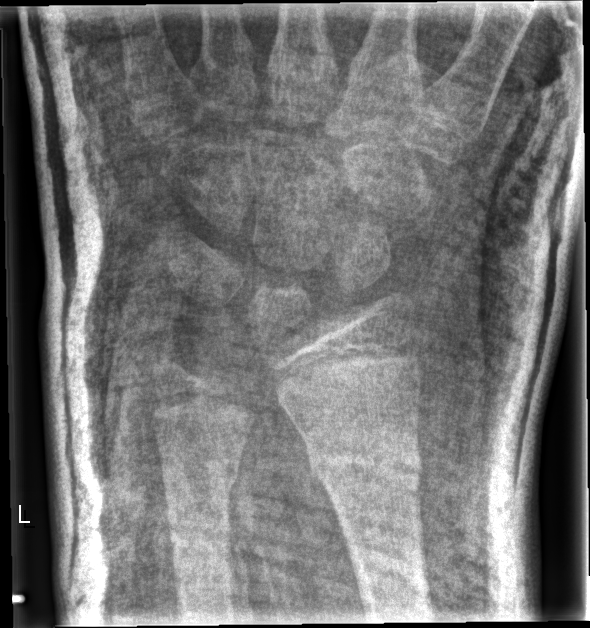
PA/AP projection, left wrist X-ray.
Findings: Fracture classified AO/OTA 23-M/2.1. Bone fracture identified at [x1=302, y1=429, x2=423, y2=502], [x1=161, y1=453, x2=240, y2=512].